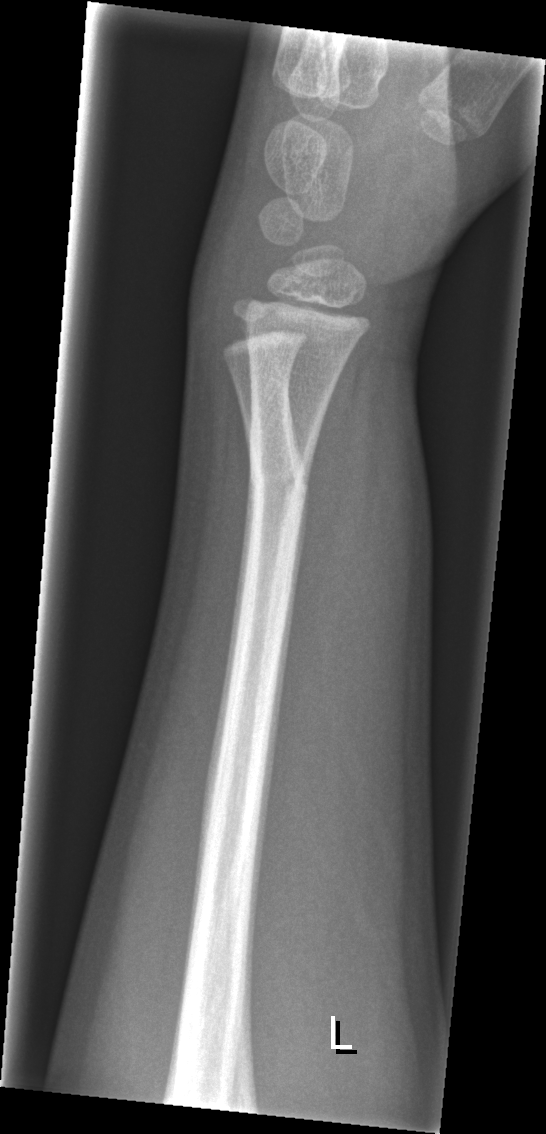

Lat projection · Lt plain radiograph of the wrist · image 78.6 mm wide:
Findings: Fracture — [x1=247, y1=439, x2=309, y2=515].